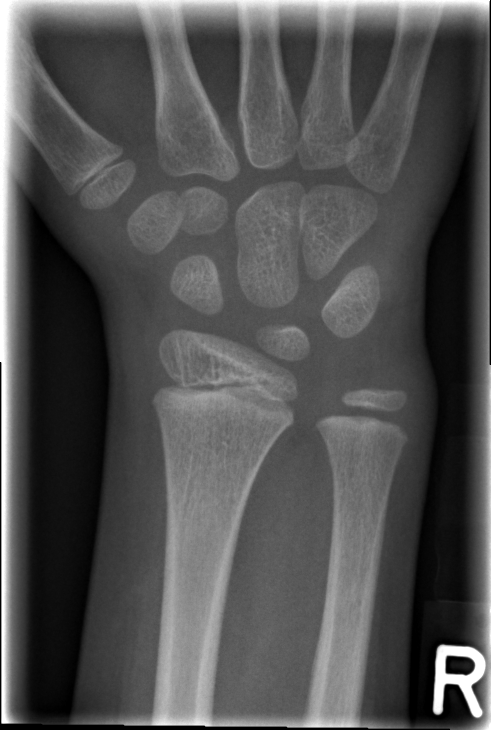
Right wrist plain radiograph of the wrist | PA/AP
{"fracture": "none labeled"}